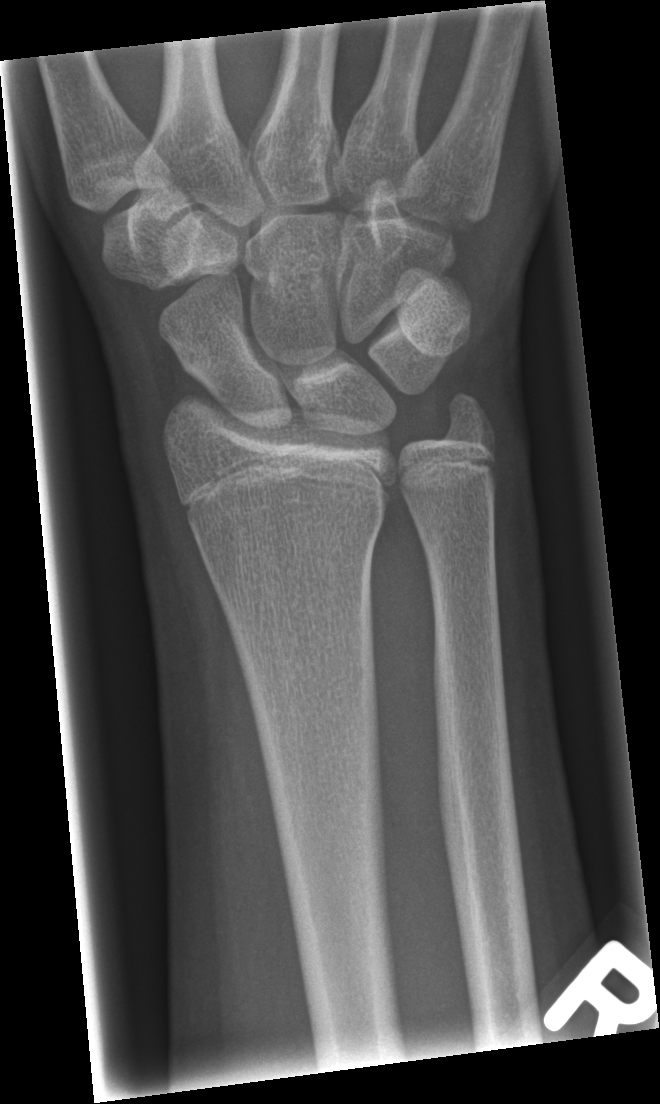

PA/AP · right wrist radiograph:
FINDINGS — Fracture: none labeled.